PA view · L pediatric wrist radiograph · girl, 14.8 yo · image width 78.0 mm:
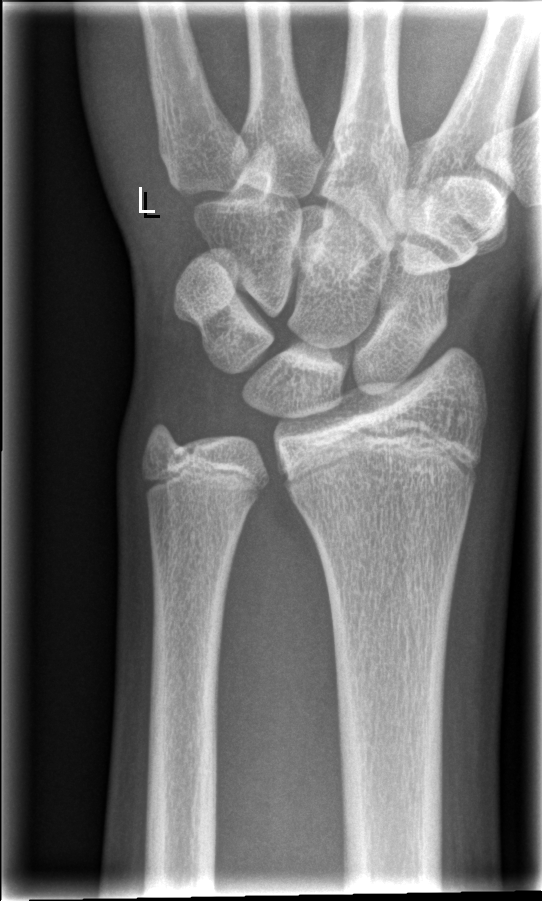

Q: Locate any fractures.
A: Fracture: none labeled